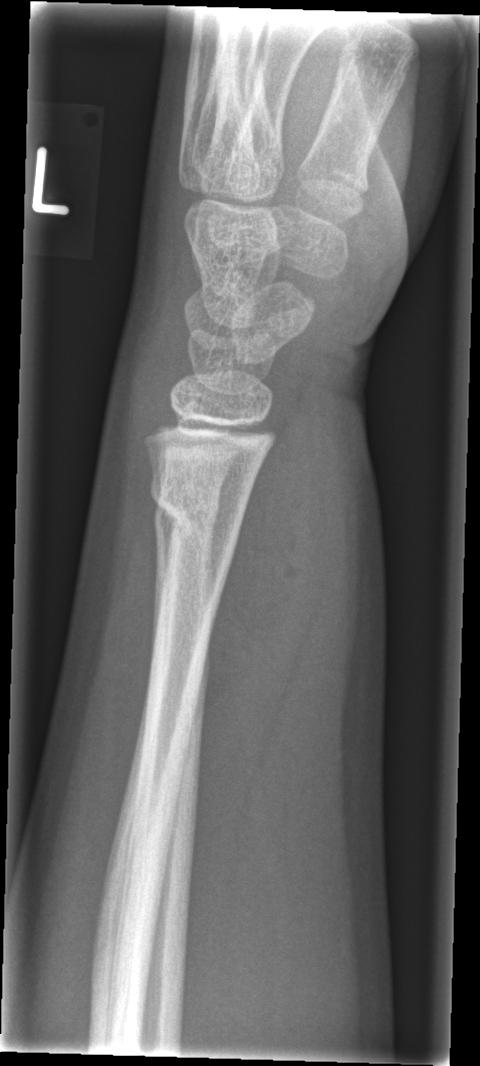

L wrist plain film · lat · 480 x 1066 px.
• Bone fracture — [144, 471, 247, 565].
• Pronator quadratus fat-pad sign: [187, 388, 324, 874].